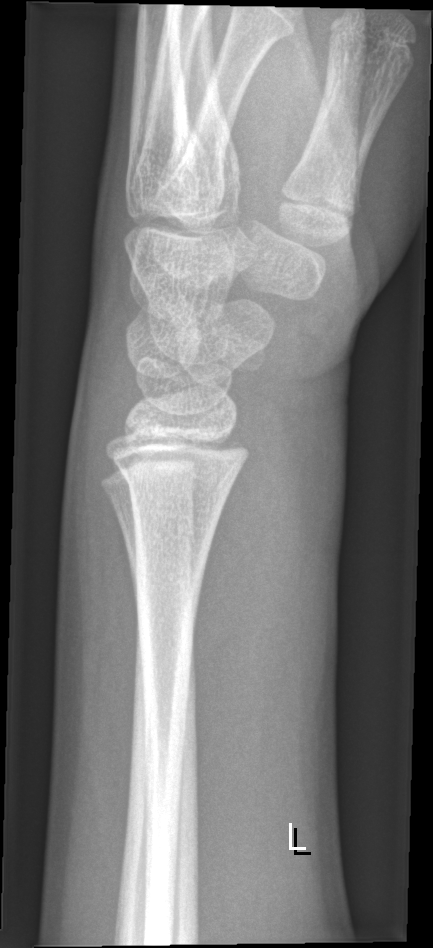

Lt wrist XR, lat projection, female, 10 yo, presentation radiograph, Siemens:
* Bounding boxes in image-pixel xyxy.
* Positive pronator fat-pad sign identified at 184,402,287,789.
* Fracture classified AO/OTA 23r-M/2.1.
* Fx — 111,449,234,512.